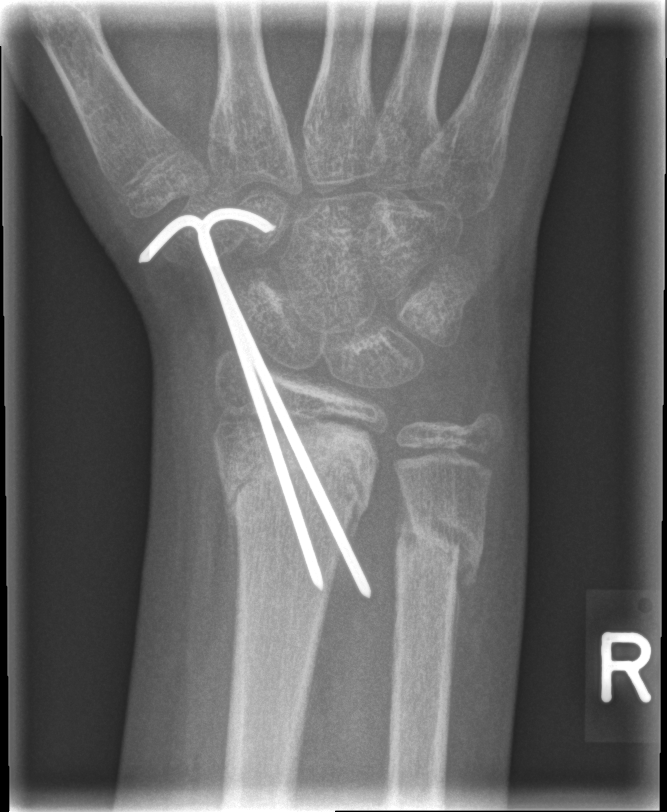 PA/AP projection; Rt wrist plain film; 10.2-year-old female:
Coordinates are [x1, y1, x2, y2] in image pixels.
Periosteal thickening: 224 497 240 620 | 393 488 420 555.
Osteopenia.
Two fractures at 220 465 373 566 | 387 501 483 595.
One metal at 133 199 378 602.